R wrist plain film · PA view · pediatric patient (female, age 13.9) — 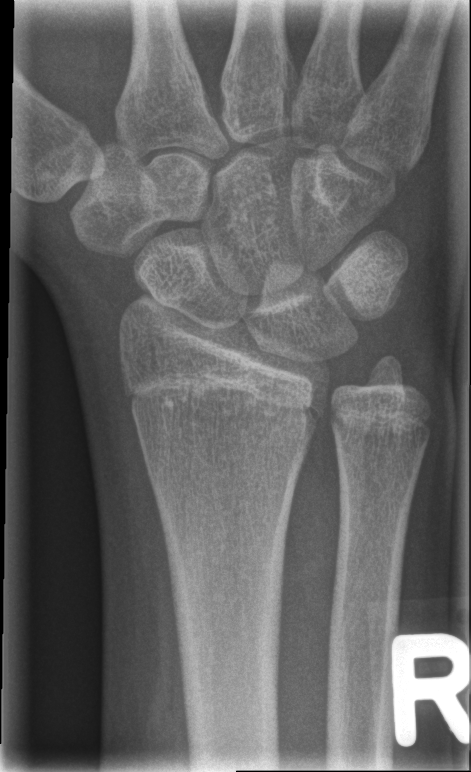

No fracture bounding box.